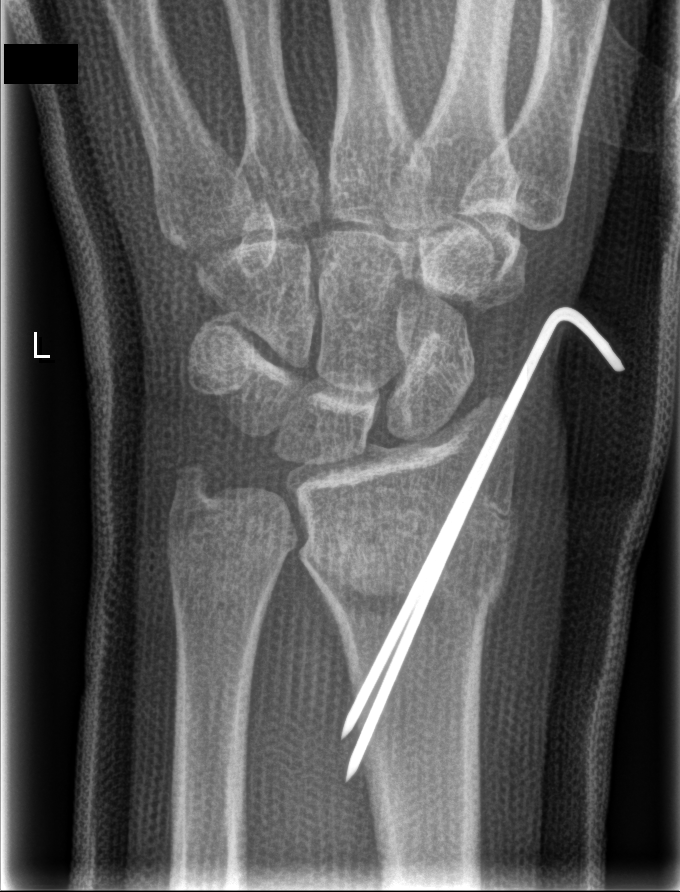

PA/AP projection · left wrist XR · cast in situ:
FINDINGS: Metallic hardware — <337,301>-<632,788>. Two Fx at <295,470>-<525,637> <169,455>-<217,510>. AO code 23r-M/3.1; 23u-E/7.